R wrist plain film, lat projection, 10.6y M, detector: Siemens:

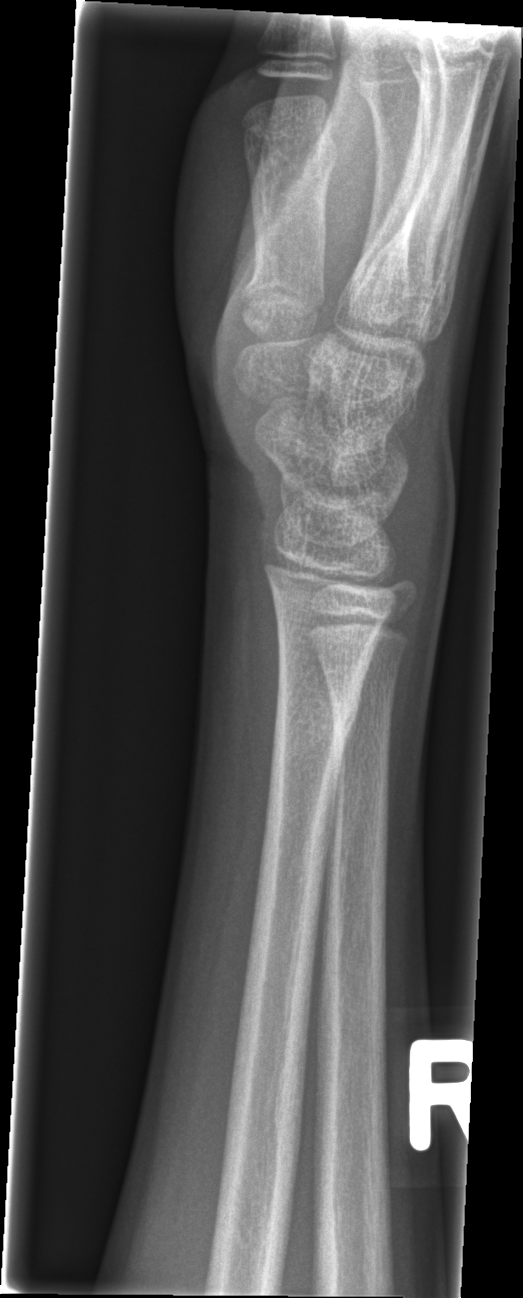 Fracture classified AO/OTA 23r-M/2.1. One bone fracture at 272 683 365 752.